Rt wrist radiograph | PA/AP projection | boy, 6 yo | image width 75.2 mm

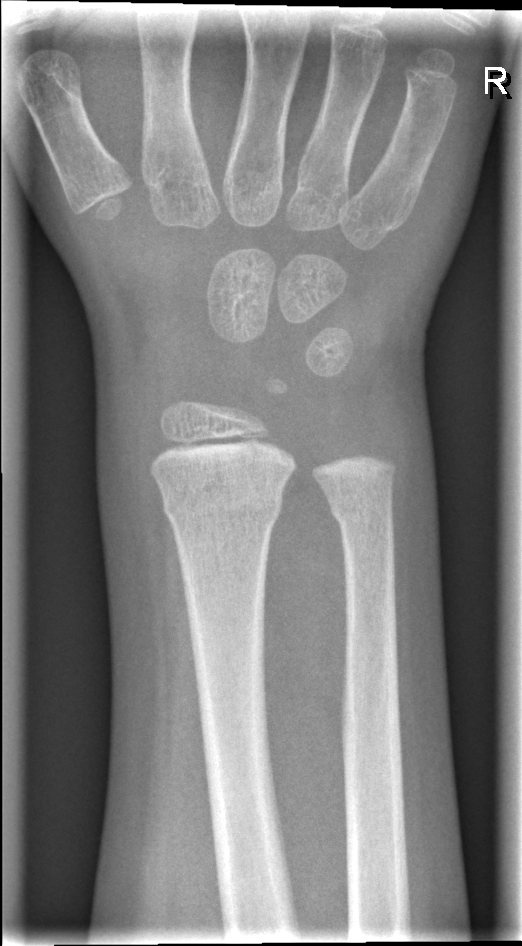
{
  "fracture": "158,479,289,531\n  323,489,397,526"
}